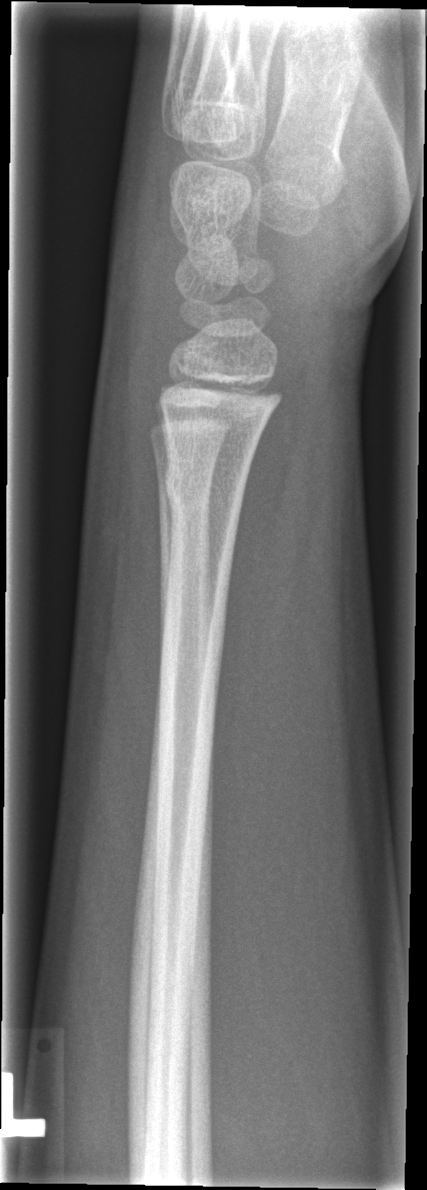 Left wrist radiograph; lat projection; male, 10.3 yo; index exam; detector: Siemens
Bone fracture: (162, 461, 250, 514)
AO classification: 23r-M/2.1